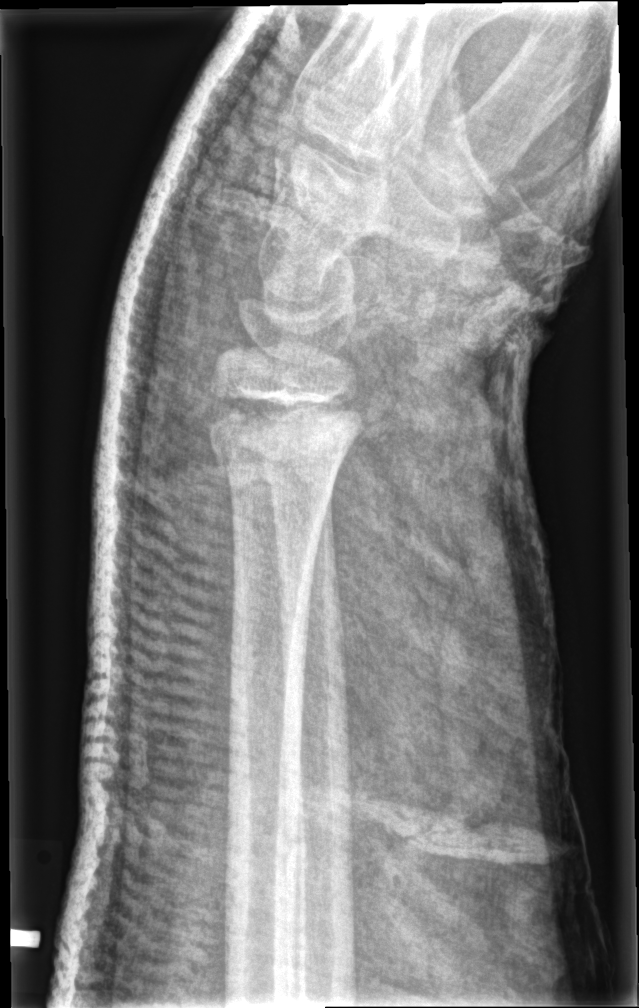 Lateral, L wrist X-ray, male, 11.1 yo —
{"fracture": "209,438,349,505", "ao": "23r-E/2.1"}